AP view · right wrist radiograph · age 9.9 y, boy — 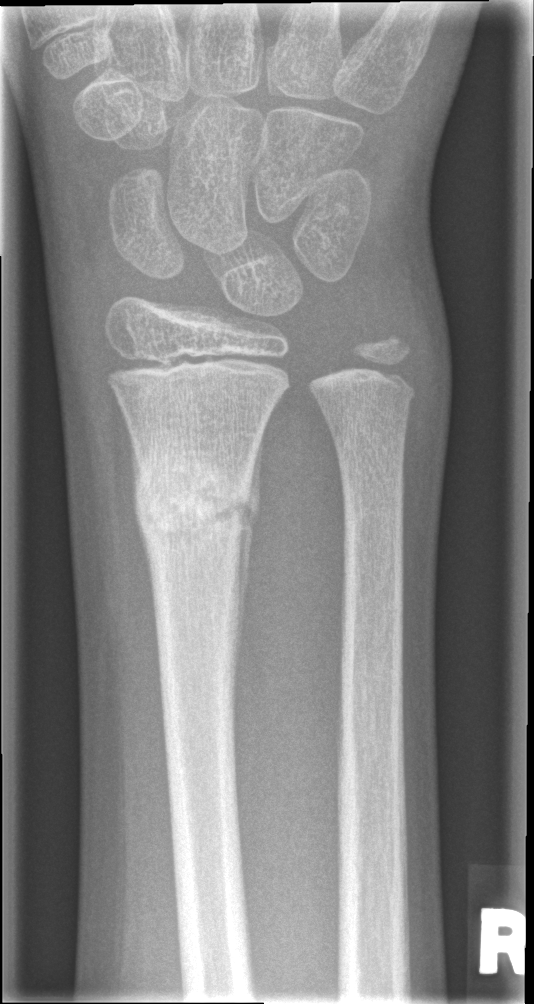
Bounding boxes in image-pixel xyxy. Periosteal reaction — 238 446 262 646. Osteopenic. Fx identified at 129 444 263 570.